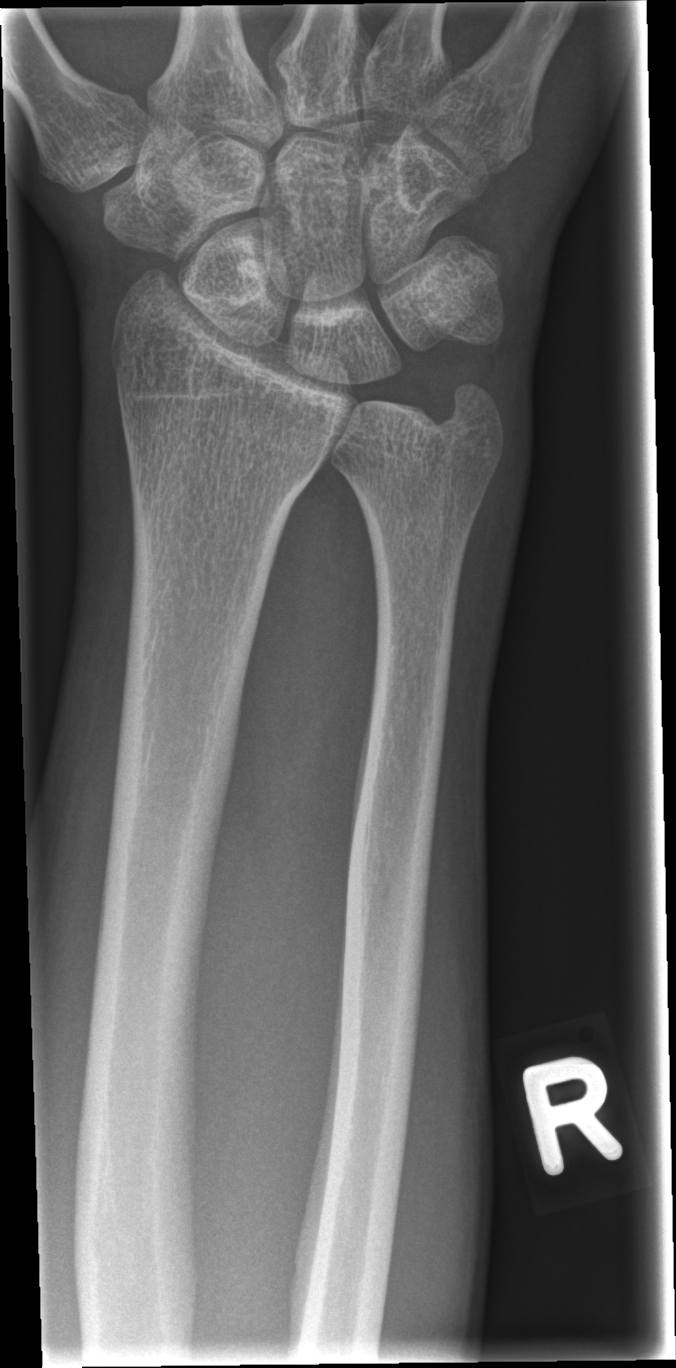
Right wrist XR; AP; 16.7y M; 676 x 1368 px
* No Fx annotated.